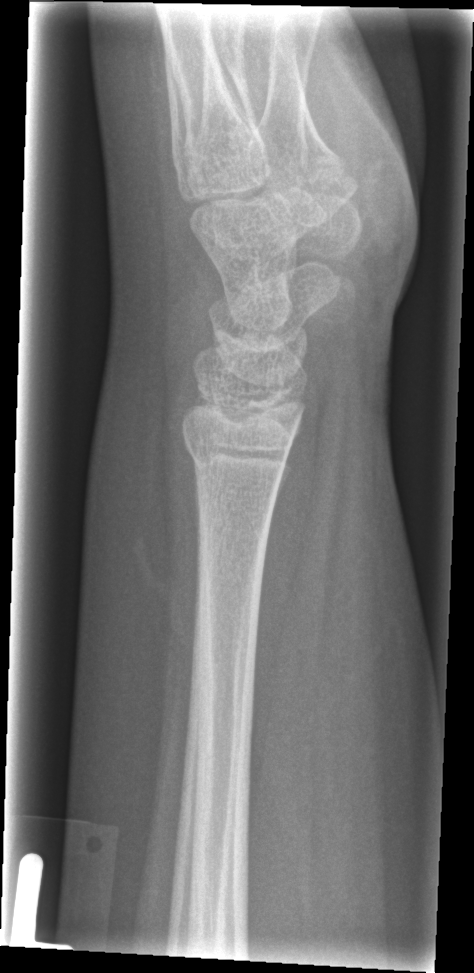

Lt wrist X-ray; lat; initial study.
Pixel coordinates, top-left origin, xyxy. Bone fracture: <178,412>-<293,476>.